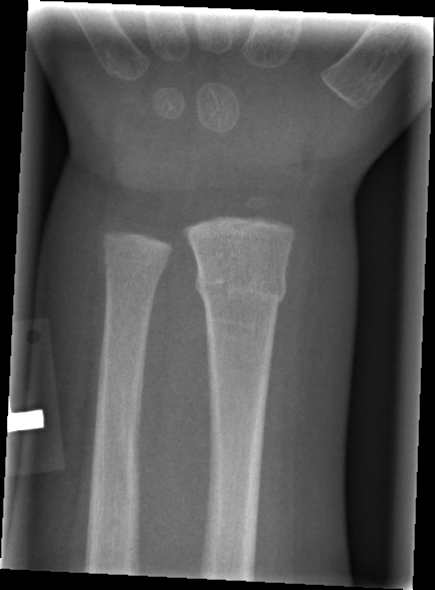 Lt pediatric wrist radiograph; PA/AP; age 3.2 y, boy; 62.6 mm image width; 435 x 590 px:
FINDINGS: AO/OTA classification: 23r-M/2.1. Fracture identified at 192,264,288,312.